Frontal; R wrist XR:
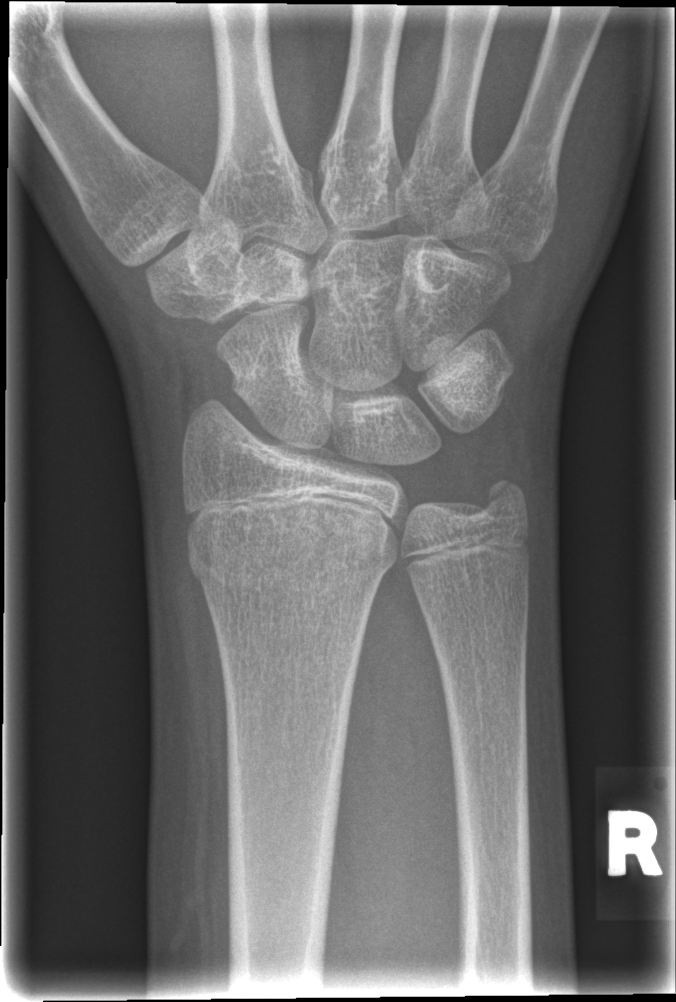
bone fracture: 182,496,398,602 | 464,463,541,540